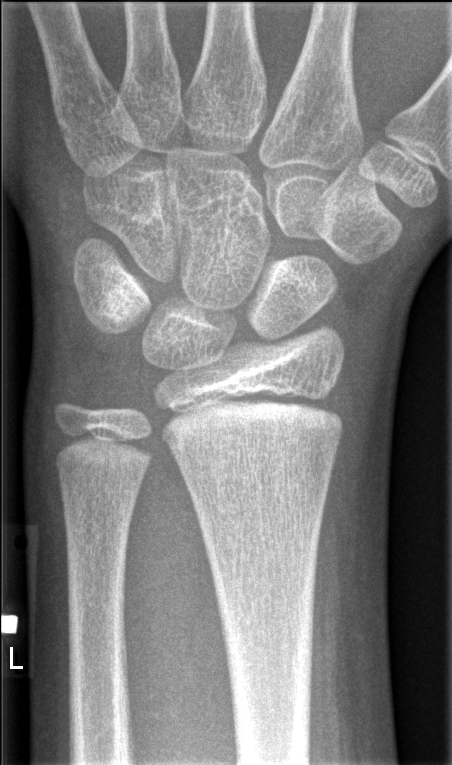

Left wrist plain film · PA/AP · 11.1y M · index exam · 452x765.
No fracture bounding box.